Lateral view · R wrist XR · 12.8-year-old male · in cast · detector: Siemens
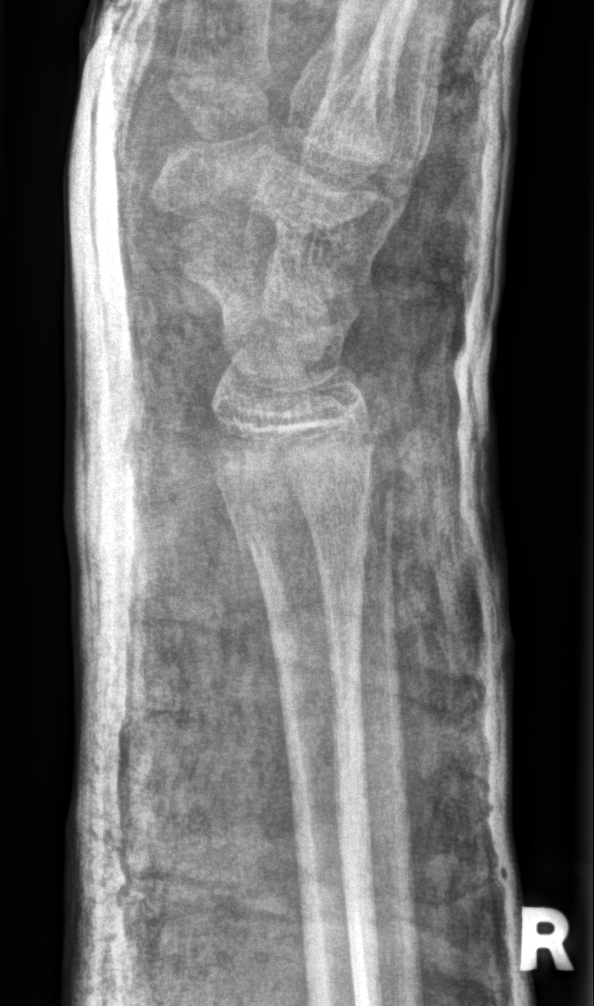
(pixel coordinates, top-left origin, xyxy)
Q: Fracture present?
A: Fracture — bbox(221, 426, 381, 569)
Q: AO code?
A: AO code 23r-M/3.1